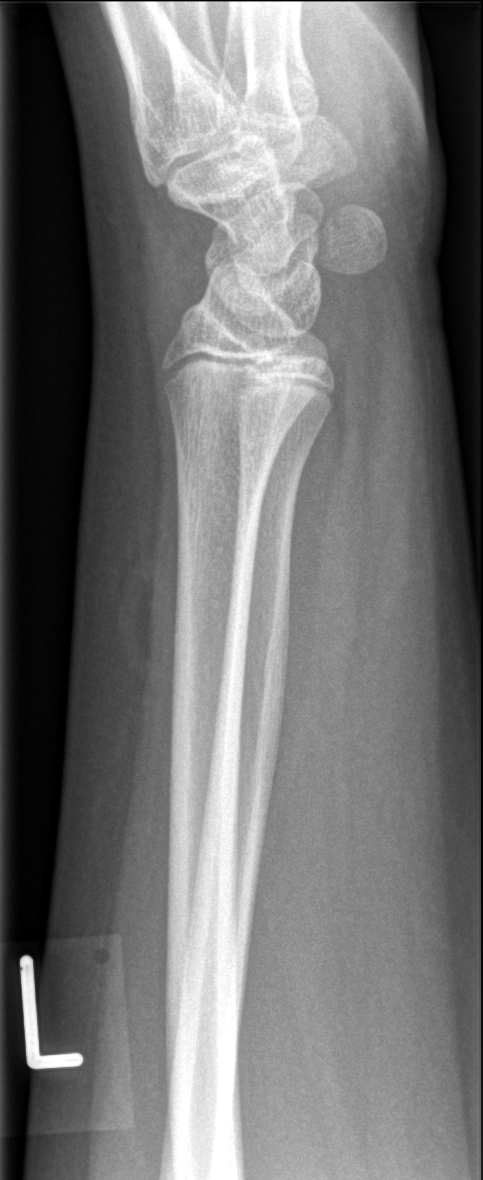
Left wrist plain film | lateral projection | 483 by 1180 pixels.
* Fx: none.